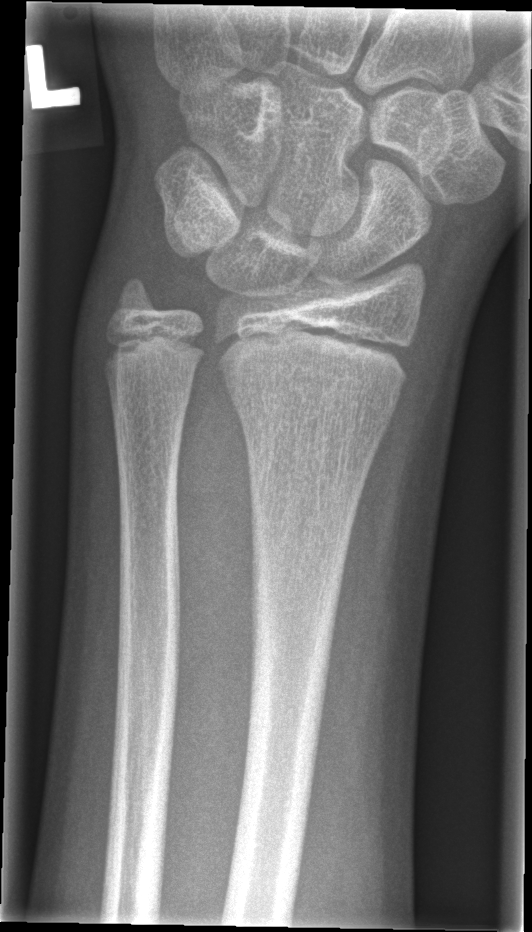 L plain radiograph of the wrist | posteroanterior projection | pediatric patient (girl, age 12.7) | acquired on Siemens.
• AO/OTA classification: 23r-M/2.1.
• Fx present but not clearly seen in this view.